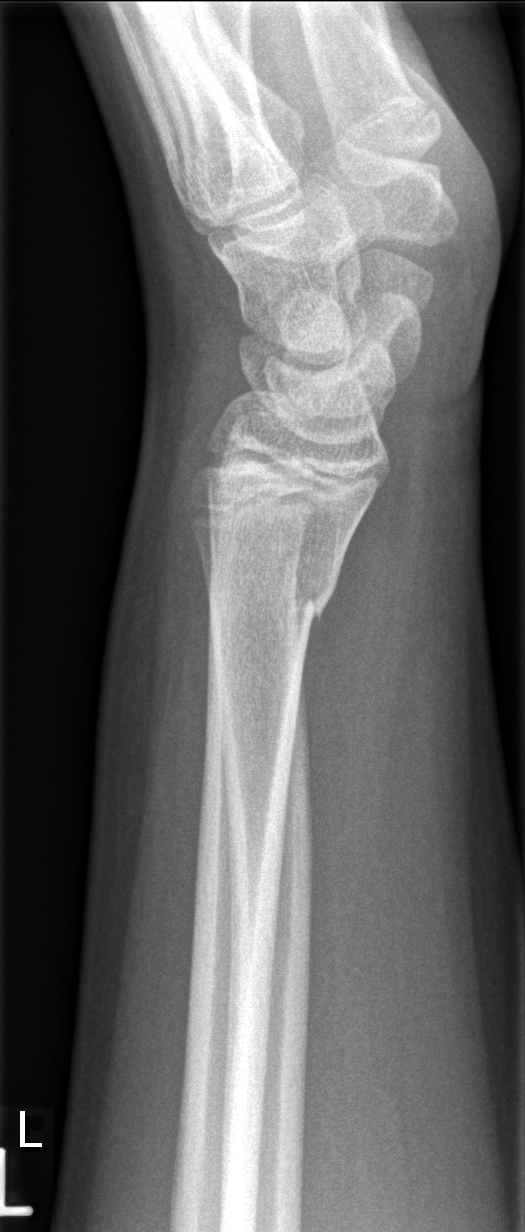
Left wrist XR · lat projection · 13-year-old male:
fracture: 200 560 346 649
AO classification: 23r-M/2.1